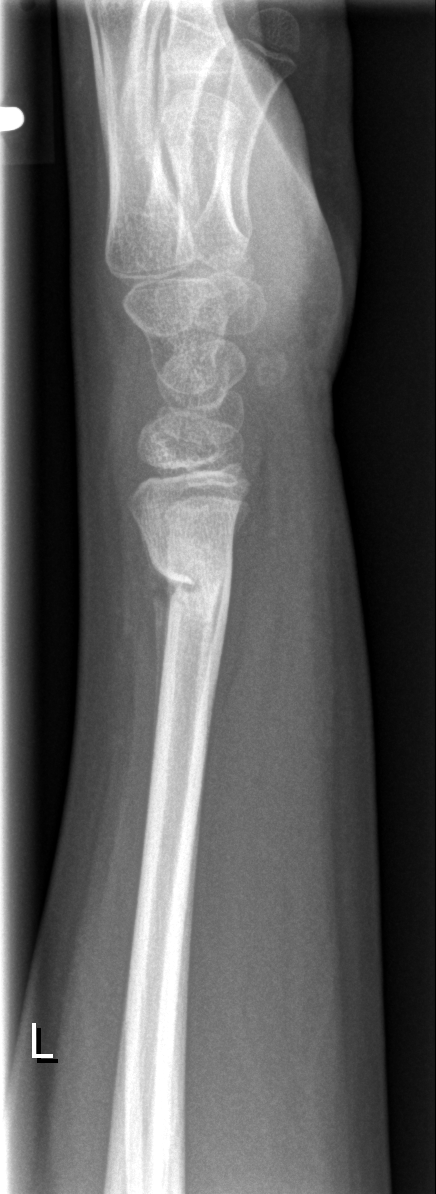

Lateral projection, Lt pediatric wrist radiograph, follow-up, 436x1194.
(coordinates are [x1, y1, x2, y2] in image pixels)
Q: Is there osteopenia?
A: Decreased bone density (osteopenia)
Q: Any periosteal thickening?
A: Periosteal new bone: bbox(137, 522, 177, 743)
Q: Any fracture seen?
A: Bone fracture: bbox(143, 549, 238, 618)
Q: What is the AO/OTA classification?
A: Fracture classified AO/OTA 23-M/2.1